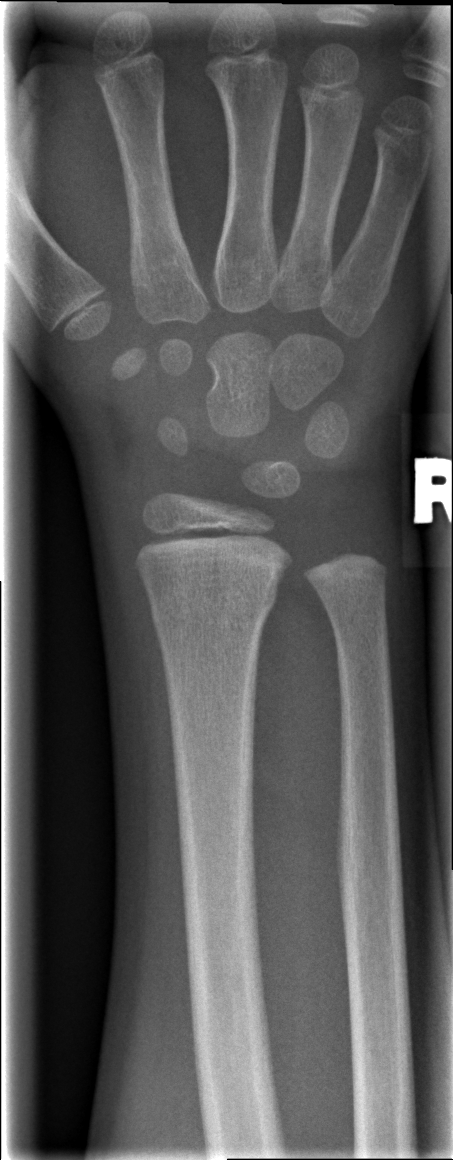

Right wrist plain film · PA/AP projection · 65.2 mm image width · 453 by 1160 pixels:
Bone fracture = 1 @ bbox(147, 570, 282, 643)